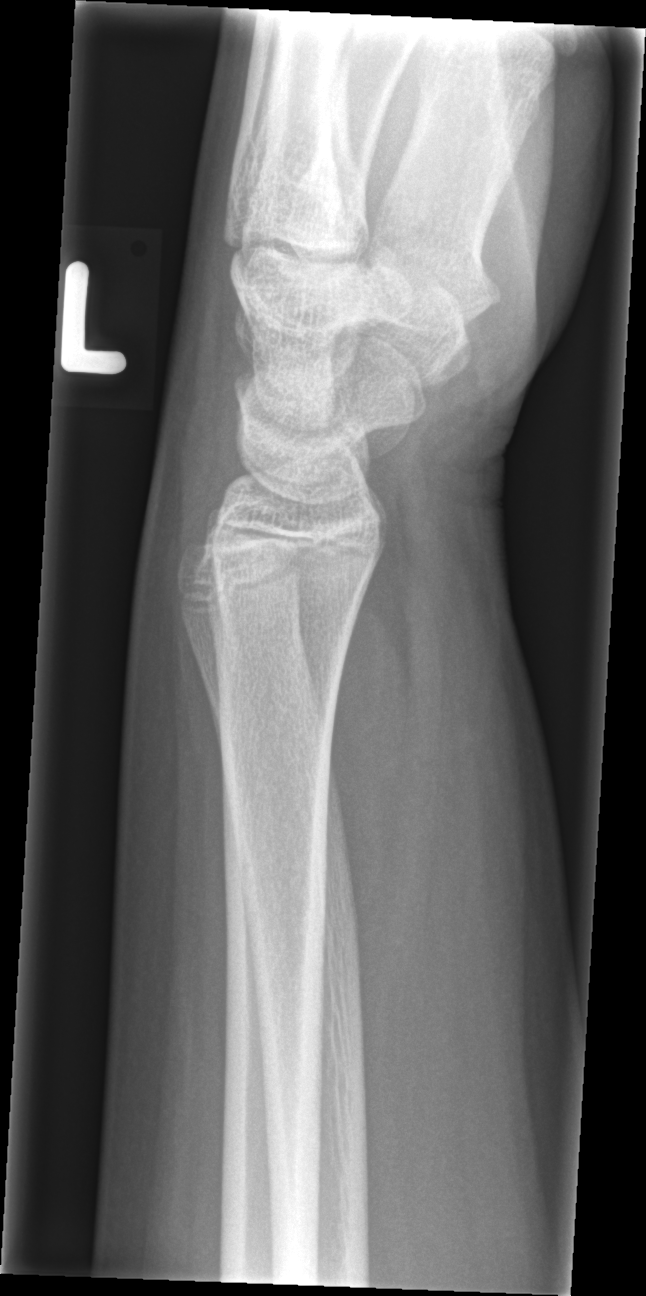

Left wrist pediatric wrist radiograph; lat projection; pediatric patient (boy, age 17.1)
No fracture annotation.